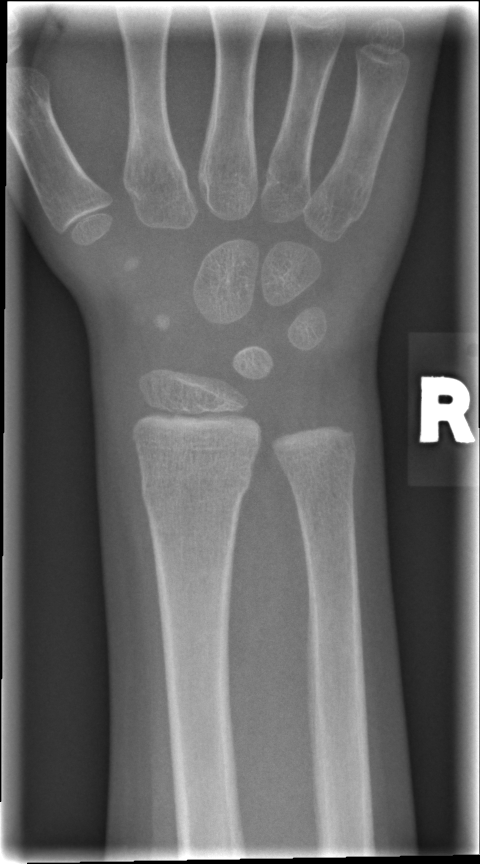
Posteroanterior projection, right wrist pediatric wrist radiograph, detector: Siemens, image 69.1 mm wide:
Findings: One Fx at [x1=133, y1=456, x2=256, y2=513].